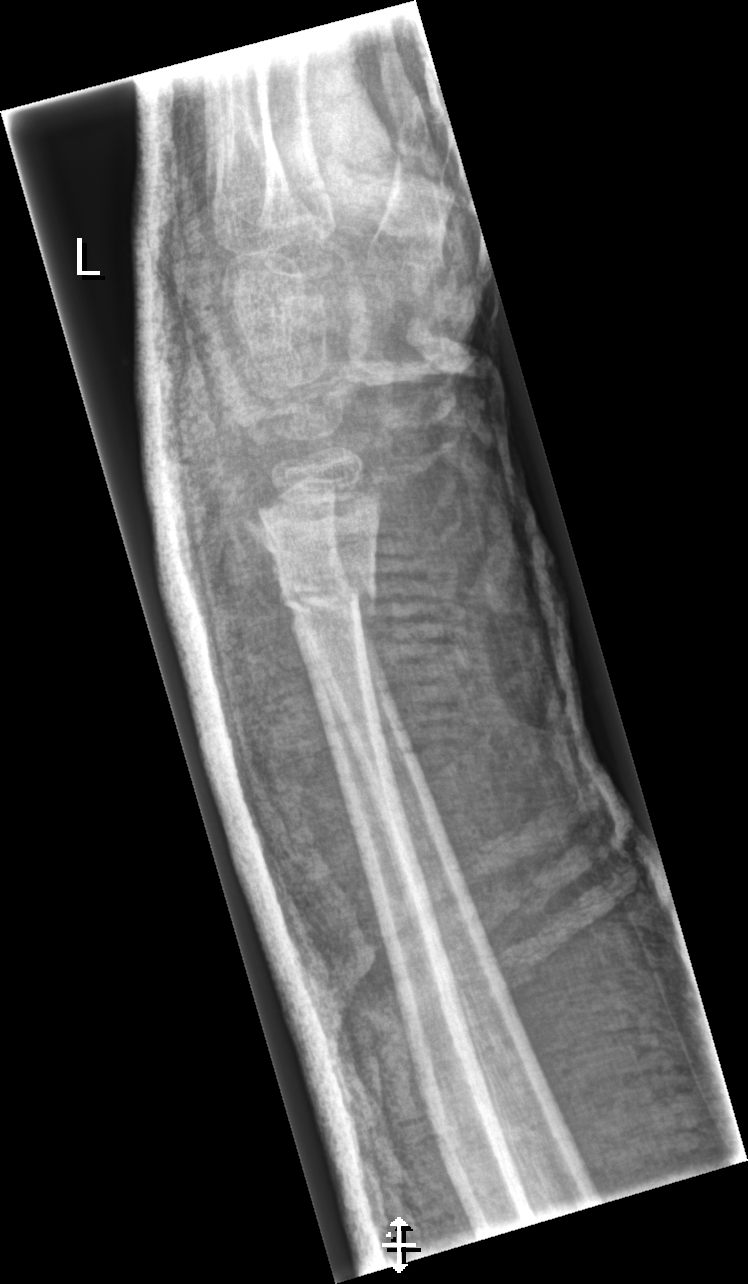

Lt wrist XR, lateral projection, 107.7 mm image width —
Findings: One fracture at 277 567 382 630.